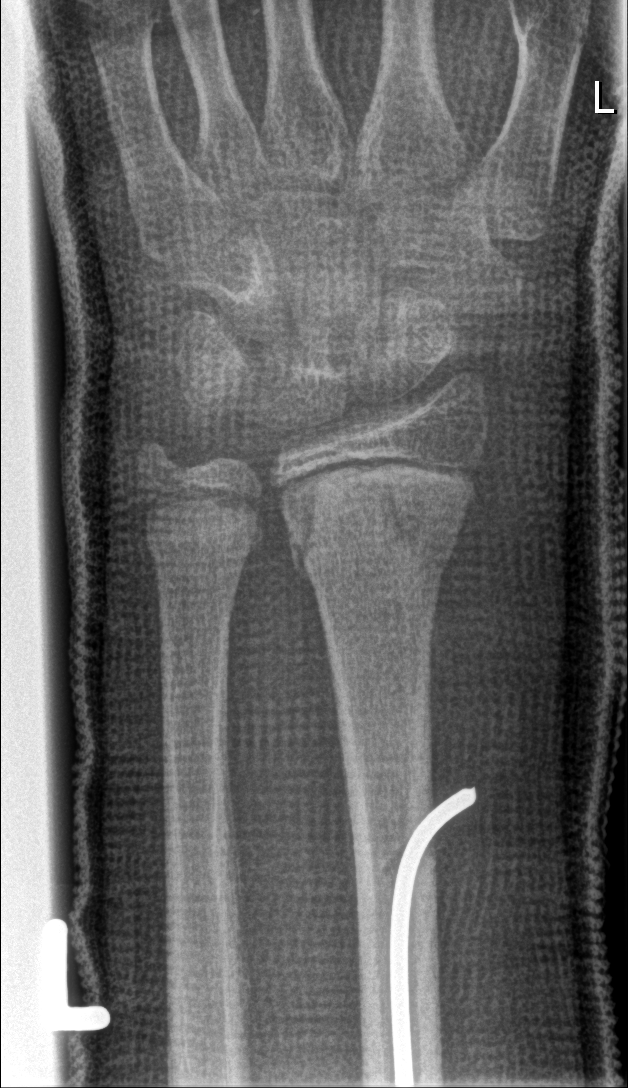 L wrist X-ray | AP view.
Boxes as x1,y1,x2,y2 (top-left / bottom-right, pixel units).
Hardware: (387, 784, 479, 1085).
Fracture classified AO/OTA 23r-E/2.1; 23u-M/2.1.
Fx — (274, 465, 474, 589); (141, 491, 267, 564).